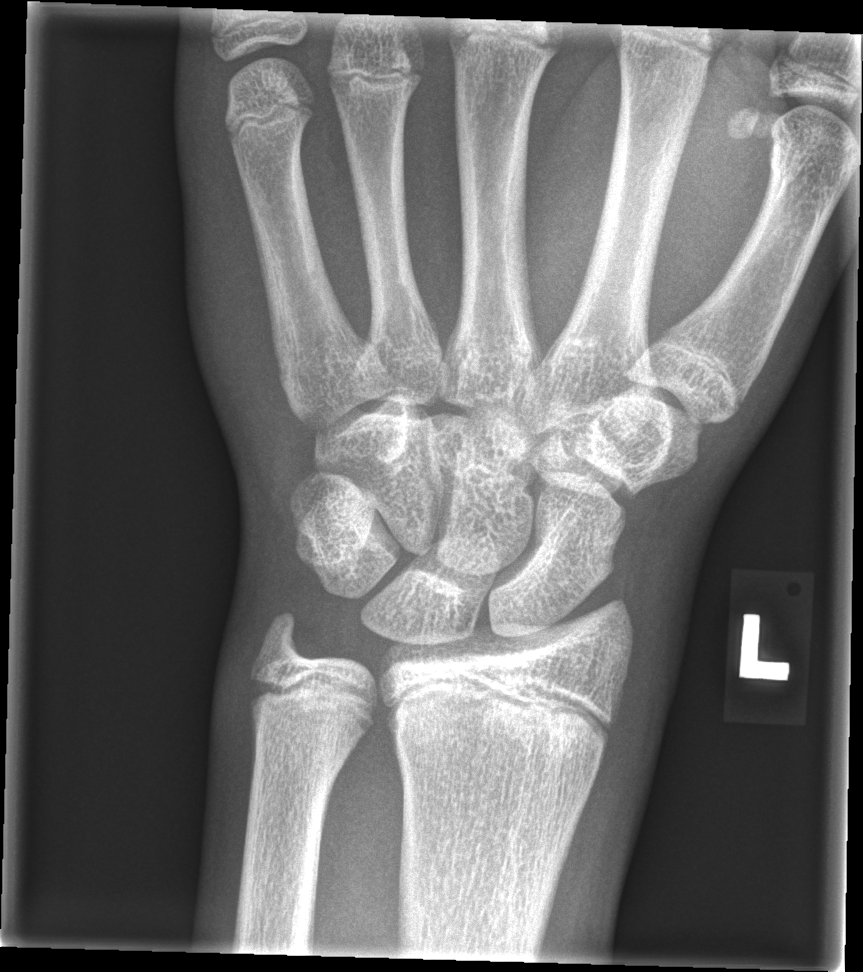

PA, L wrist XR, age 13.8 y, male, acquired on Siemens
No Fx annotated.